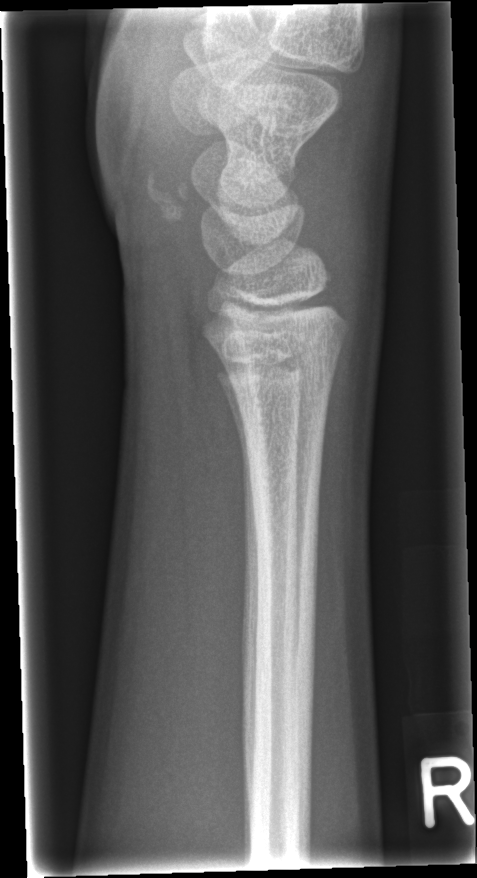
Rt wrist X-ray; lat view; 10.5y M
fracture: none labeled